AP projection; left wrist plain film; initial study; acquired on Siemens; 82.1 mm image width —
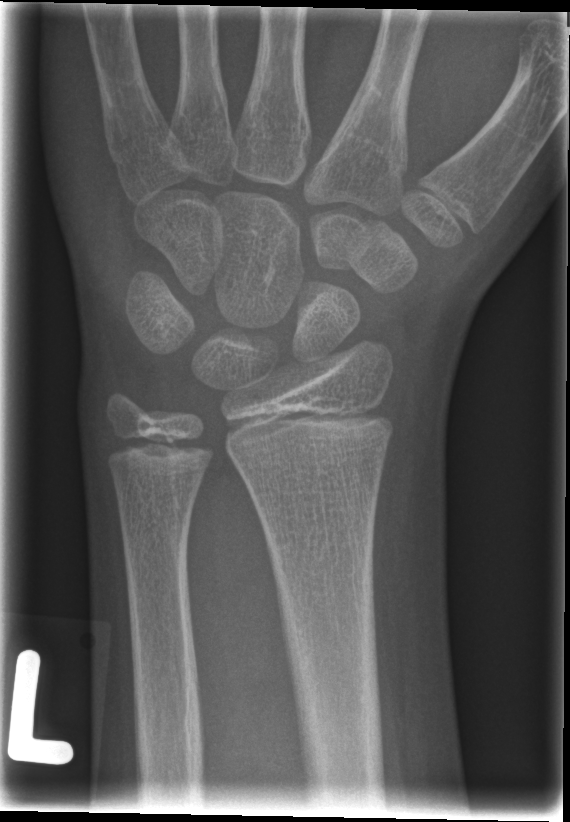
No Fx annotated.